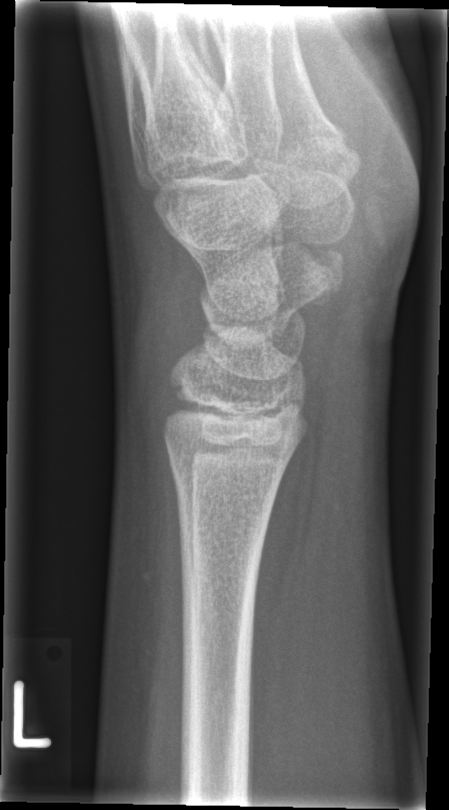

Lateral · L pediatric wrist radiograph · 13.3y M · image 64.7 mm wide
bone fracture: none labeled